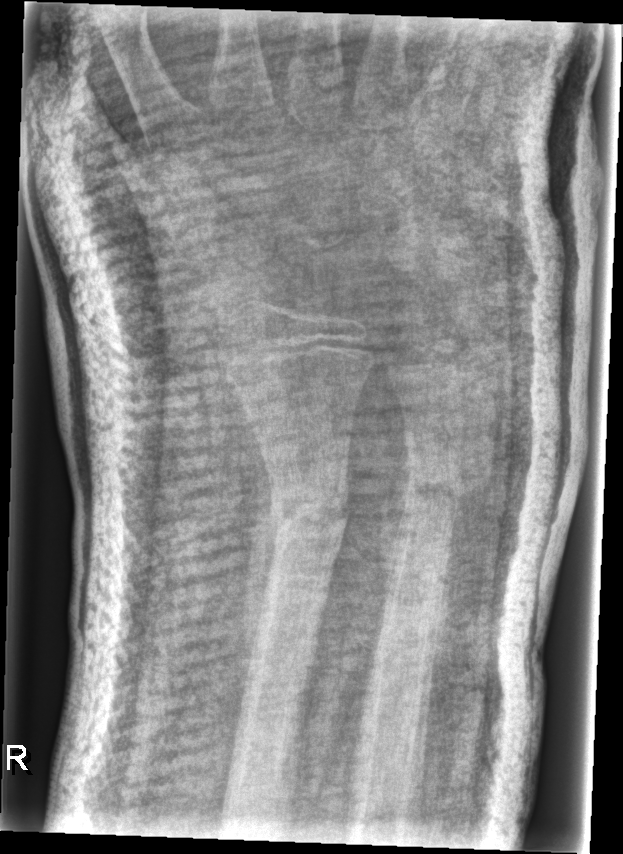 Rt wrist X-ray, PA, image 89.7 mm wide.
Fracture: (265, 473, 352, 554) (399, 460, 467, 521)
AO code: 23-M/3.1